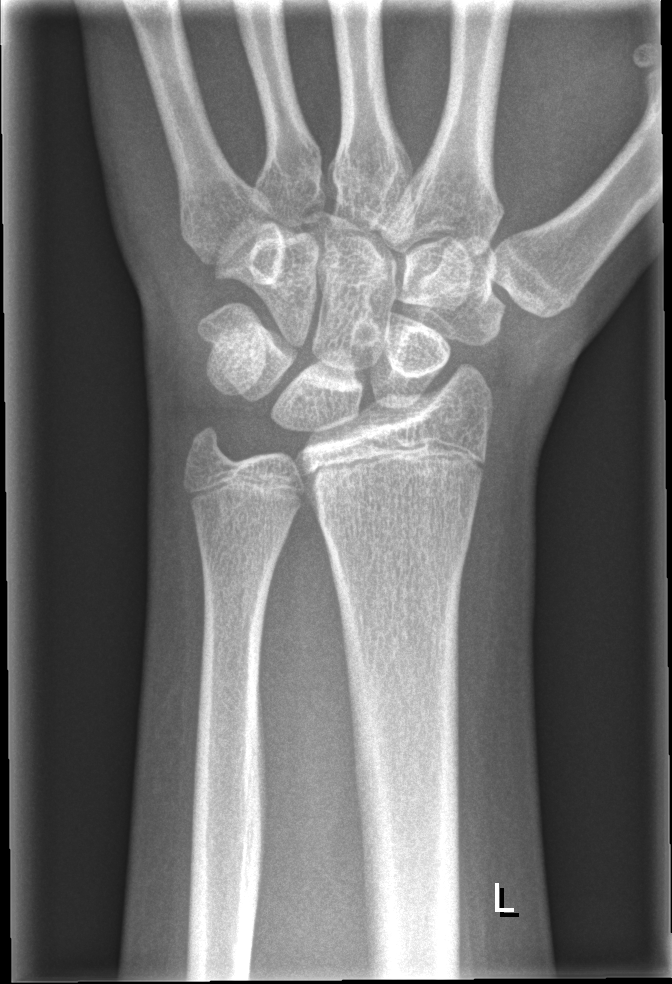
PA/AP projection; left pediatric wrist radiograph; age 13.3 y, girl; detector: Siemens:
Findings: No fracture annotation.